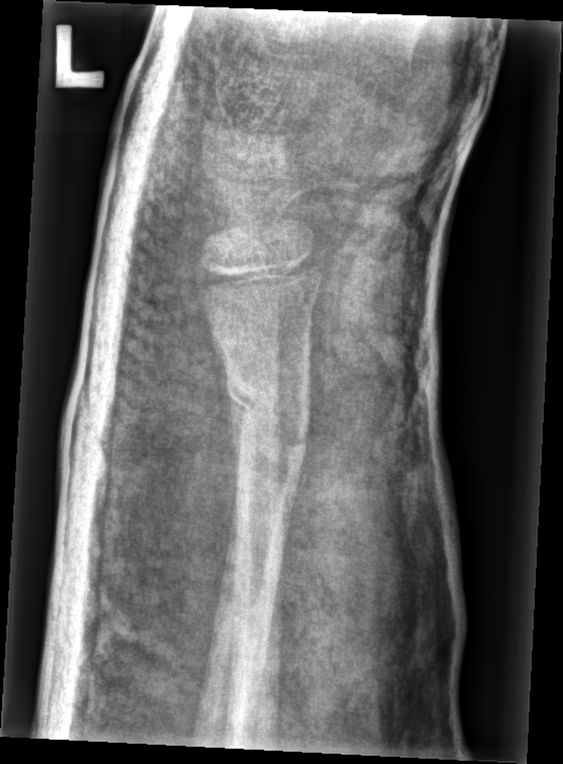
Left wrist XR; lat view; 9-year-old female; 563 x 764 px
One fracture at 221,362,312,461.
AO/OTA classification: 23r-M/3.1; 23u-M/2.1.